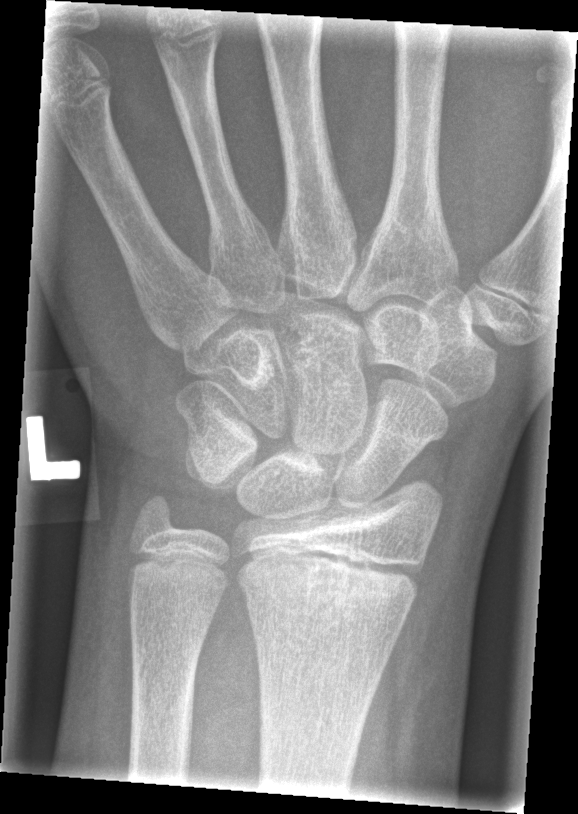

Frontal projection | Lt wrist radiograph | presentation radiograph | image 83.2 mm wide.
bone fracture: none labeled